R plain radiograph of the wrist | lateral view | age 11.1 y, boy | 74.6 mm image width: 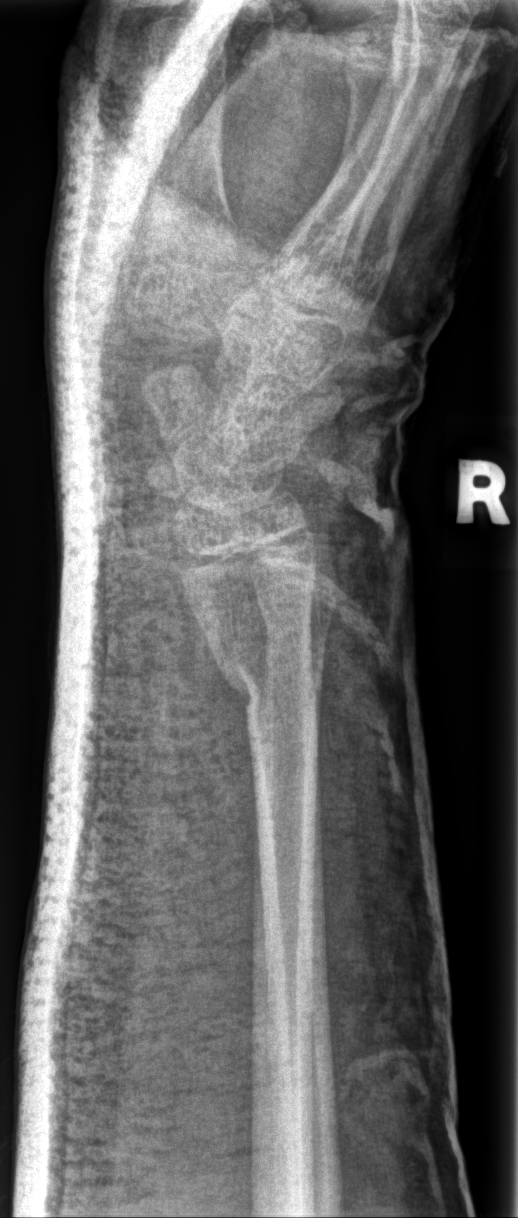

Fx = [205, 629, 329, 729]; [254, 559, 345, 634]